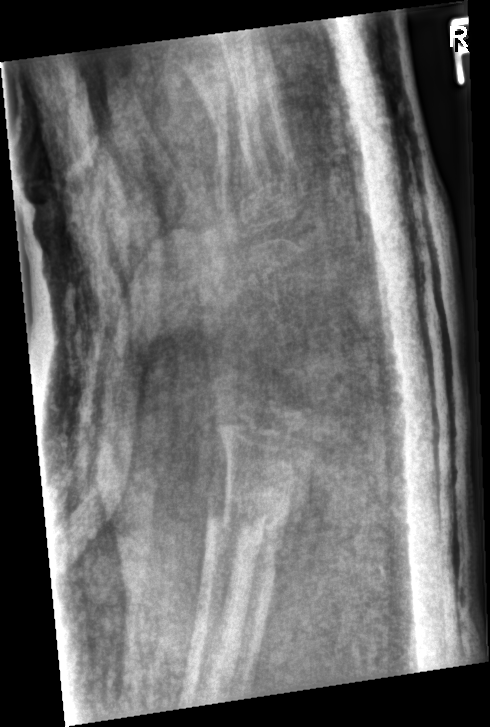 Rt wrist X-ray; lat view; pediatric patient (female, age 5.5); follow-up; cast in situ:
Q: Any fracture seen?
A: One fracture at (201, 478, 292, 575)